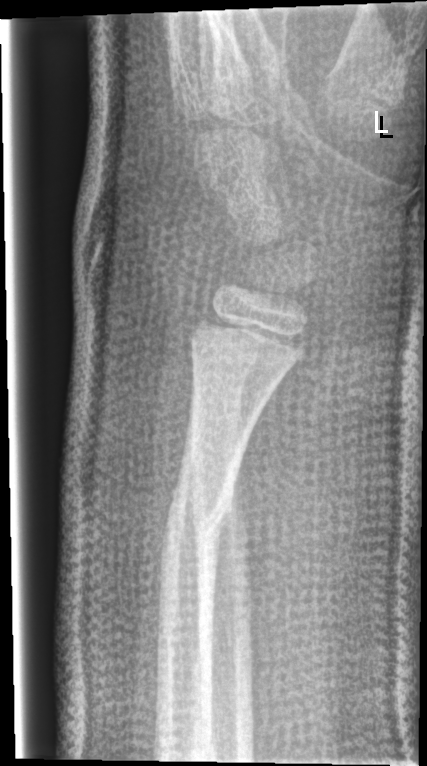

Lat view; left wrist X-ray; cast present; image size 427x766
Findings: (pixel coordinates, top-left origin, xyxy) One fracture at 158,475,235,563. AO code 23-M/2.1.